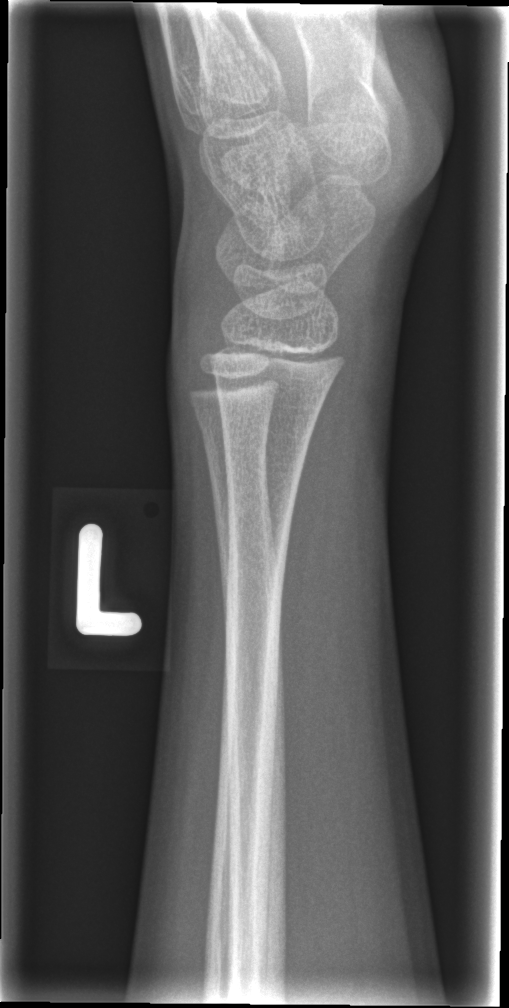 Lt wrist plain film, lat —
No fracture annotation.